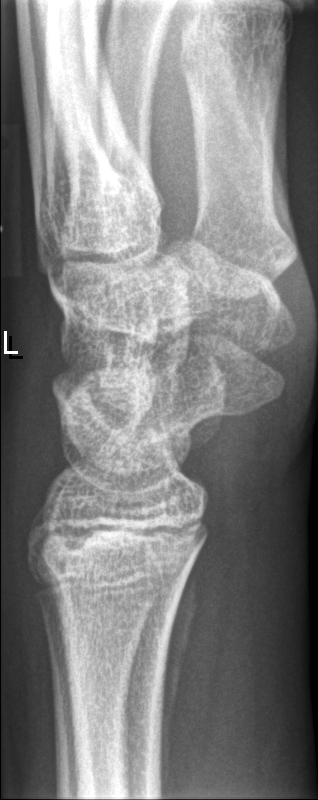
Lat | L wrist radiograph | follow-up study.
Findings: One periosteal thickening at <157,551>-<198,796>. Bone fracture identified at <36,536>-<189,609>.